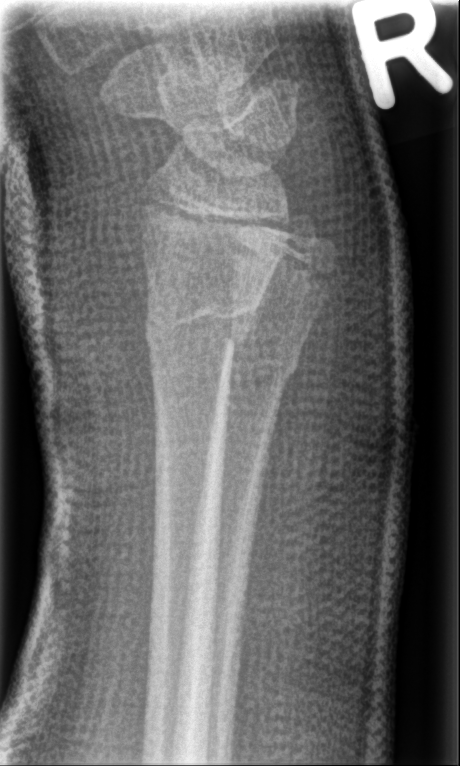
Right wrist plain film, lat projection, subsequent exam, 460 by 766 pixels —
AO/OTA = 23r-M/2.1
Fx = bbox(141, 300, 254, 362); bbox(214, 330, 309, 385)